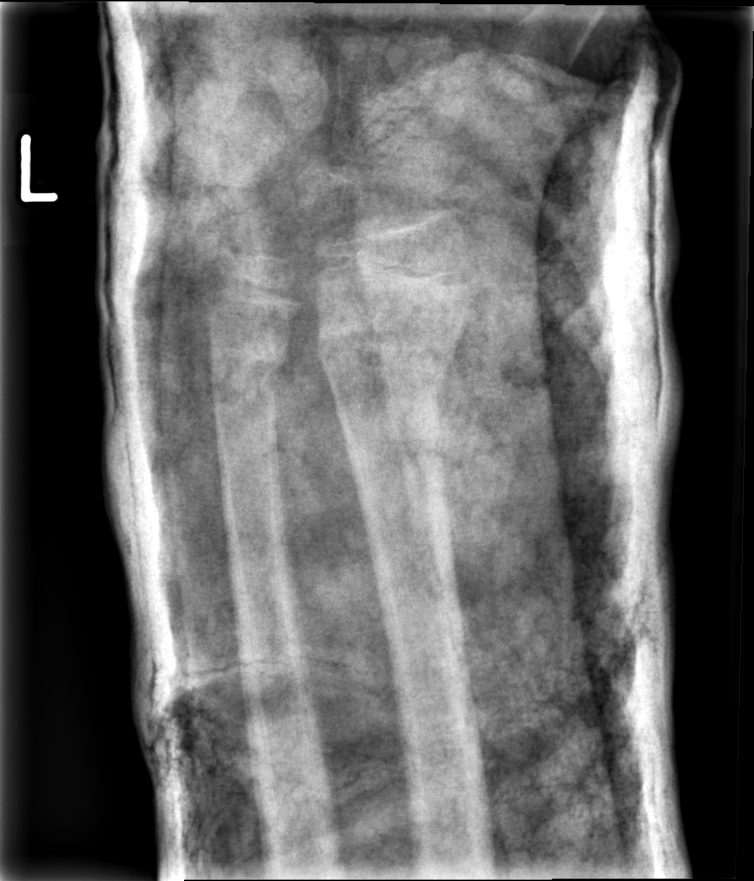 Left wrist XR, PA, boy, 8.7 yo, follow-up study, cast present —
# boxes as x1,y1,x2,y2 (top-left / bottom-right, pixel units)
fracture: 312,302,463,403
  204,333,294,411